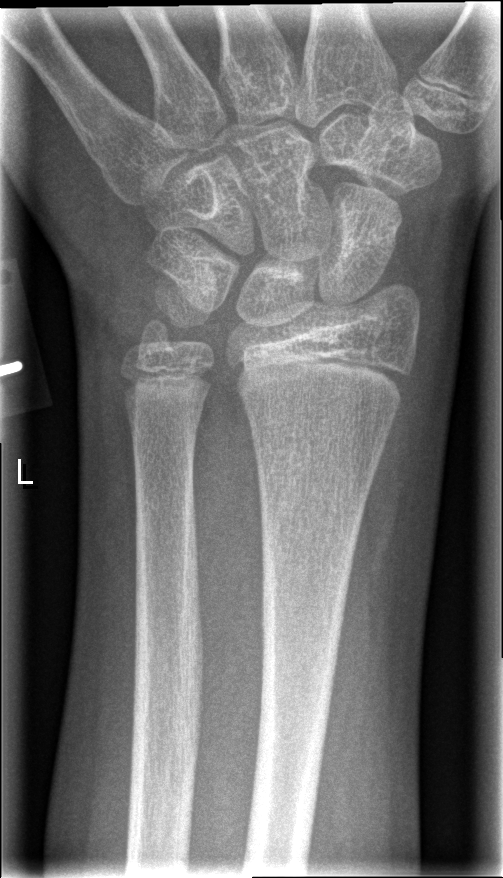
Left pediatric wrist radiograph, PA view, female, 10.6 yo, initial study:
Bone fracture: none labeled